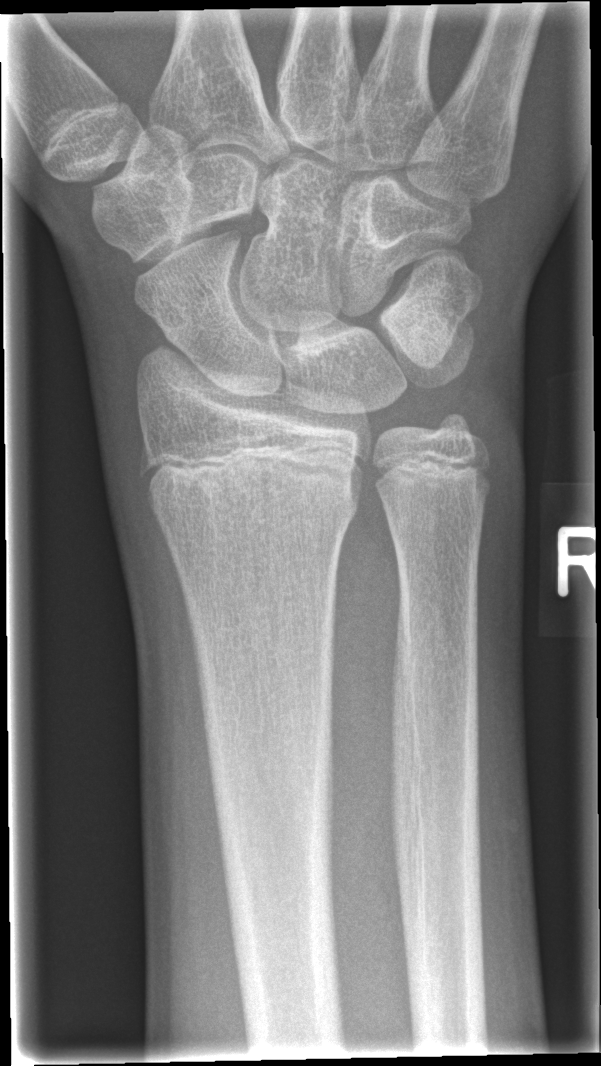 Posteroanterior view; right wrist XR; initial study —
Fracture present, though not clearly seen in this view.
Fracture classified AO/OTA 23r-M/2.1.